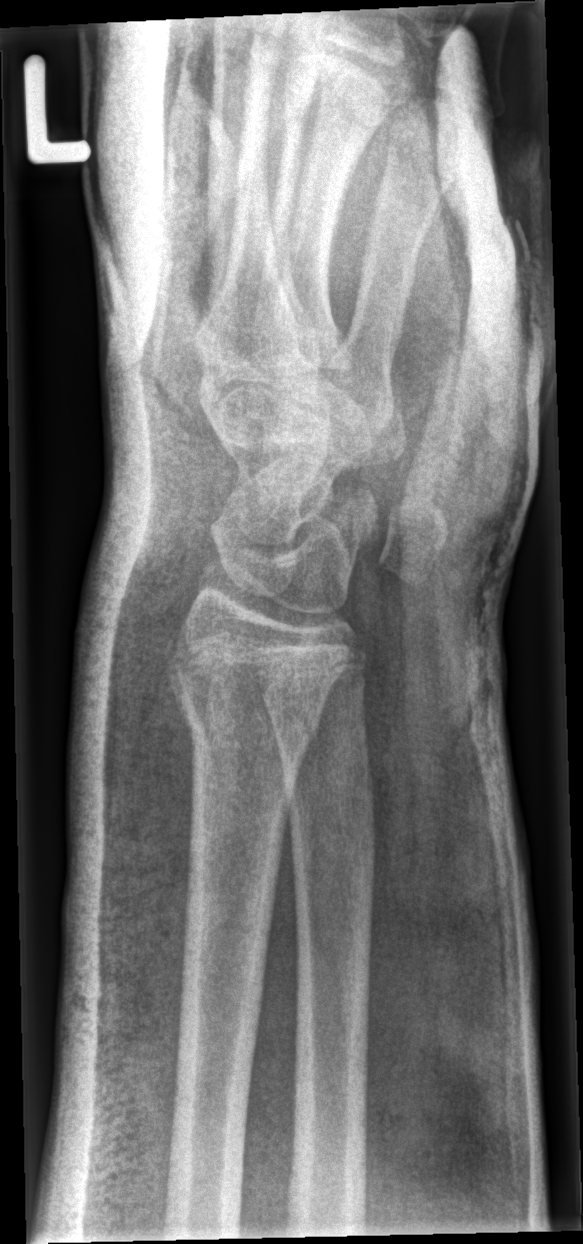
L wrist X-ray; lat; age 14.8 y, female; in cast.
  ao: 23r-M/3.1
  fracture: 1 @ [173, 681, 324, 752]